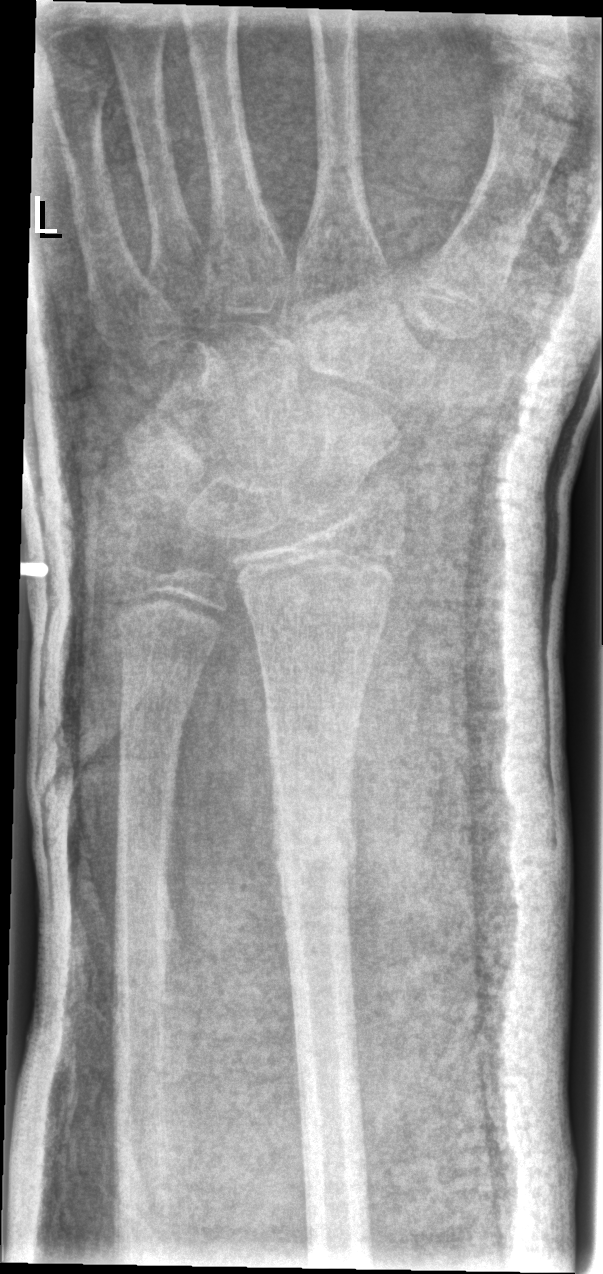

Left pediatric wrist radiograph · PA view · cast present.
AO/OTA classification: 22r-D/2.1; 23u-M/2.1.
Fx identified at 272 823 363 883
  113 679 197 739.